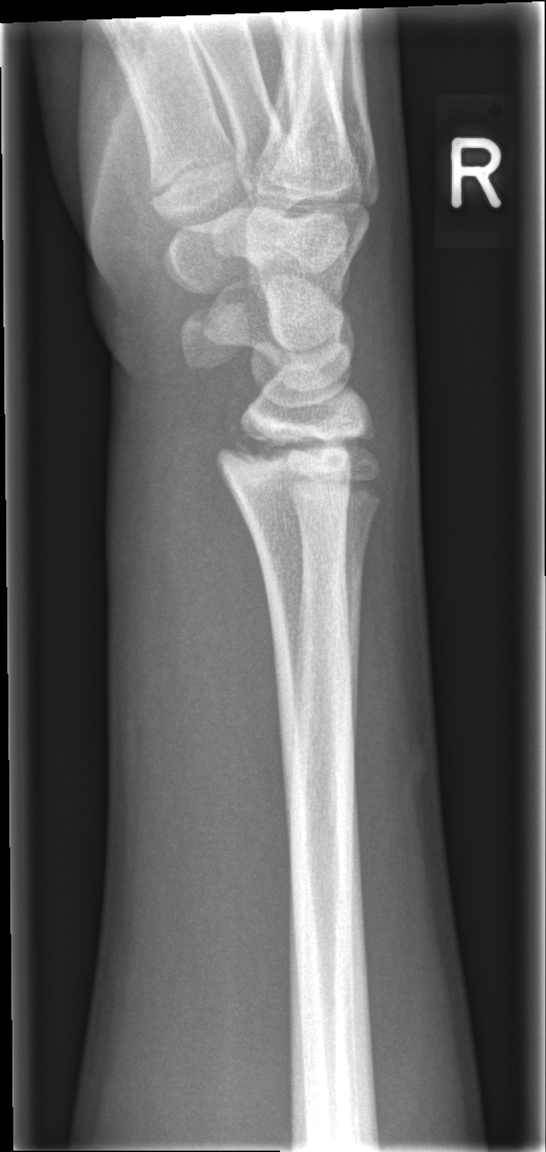

Lateral projection, Rt plain radiograph of the wrist, boy, 13.4 yo, index exam —
Positive pronator fat-pad sign: 1 @ (197, 472, 290, 861)
AO code: 23r-E/1
Fx: 1 @ (210, 415, 378, 476)